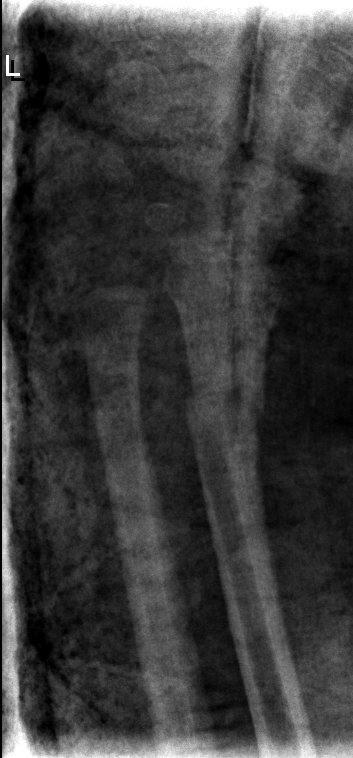 PA view, L wrist X-ray
Fx identified at (left=177, top=367, right=269, bottom=434).
Fracture classified AO/OTA 23r-M/3.1; 23u-M/2.1.